Lateral · right wrist plain radiograph of the wrist · follow-up study · 660 by 978 pixels: 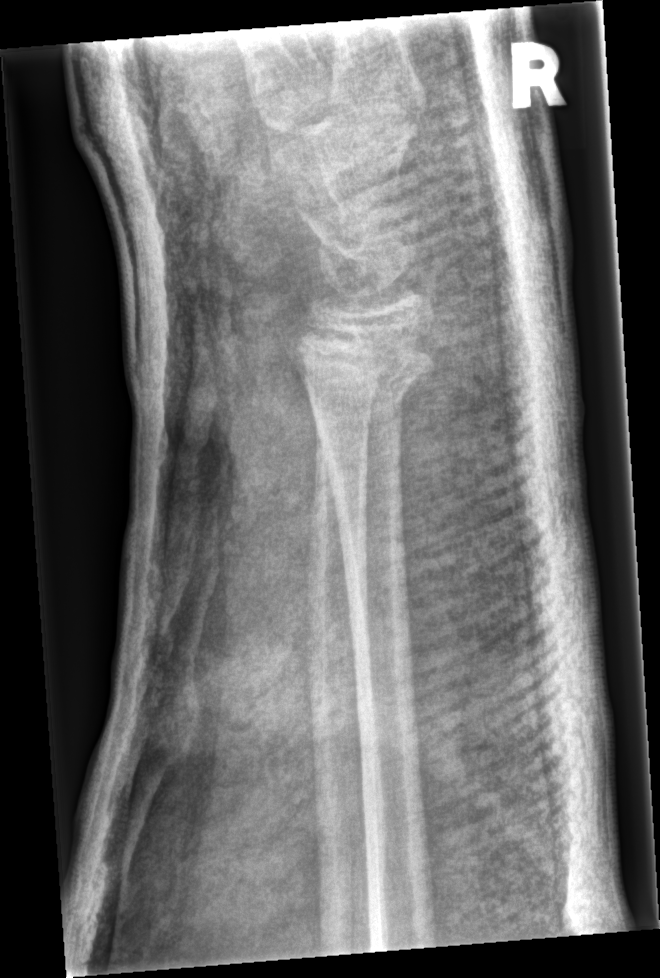

Bone fracture: <297,319>-<434,413>